Lat view, right wrist pediatric wrist radiograph, 13.6-year-old female, presentation radiograph, detector: Siemens

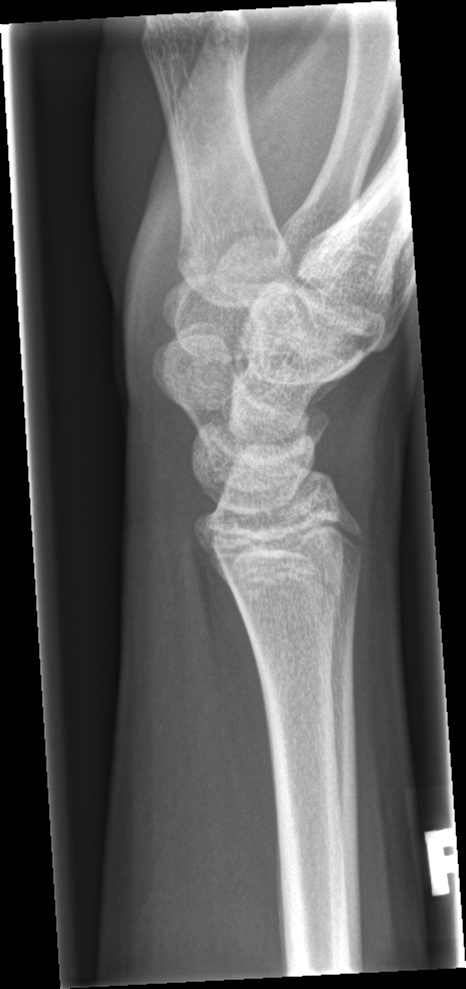
• Fracture: none labeled.